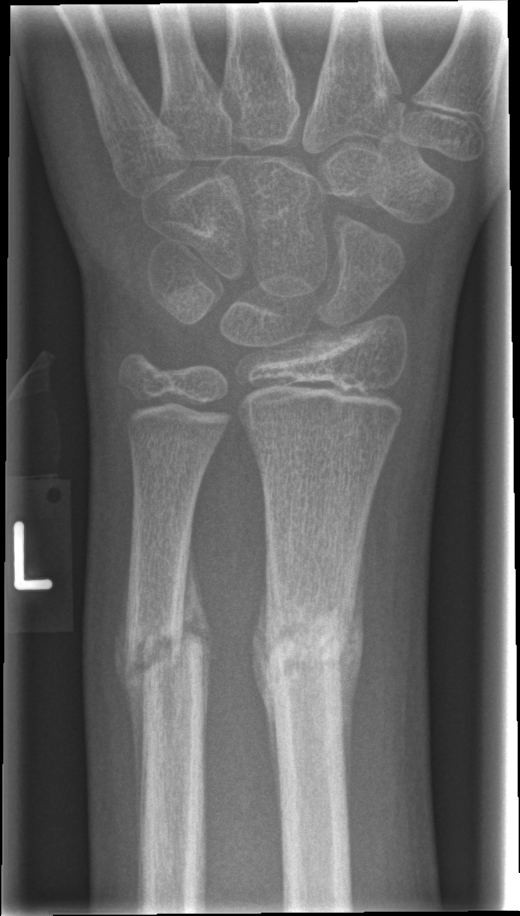
L wrist X-ray, AP, age 10.5 y, male:
{
  "_coords": "boxes as x1,y1,x2,y2 (top-left / bottom-right, pixel units)",
  "fracture": "[246, 585, 368, 719]; [112, 592, 217, 713]",
  "osteopenia": "present",
  "ao": "22-D/4.1",
  "periostealreaction": "4 @ [336, 585, 367, 798]; [253, 593, 279, 799]; [117, 619, 143, 821]; [184, 564, 214, 723]"
}